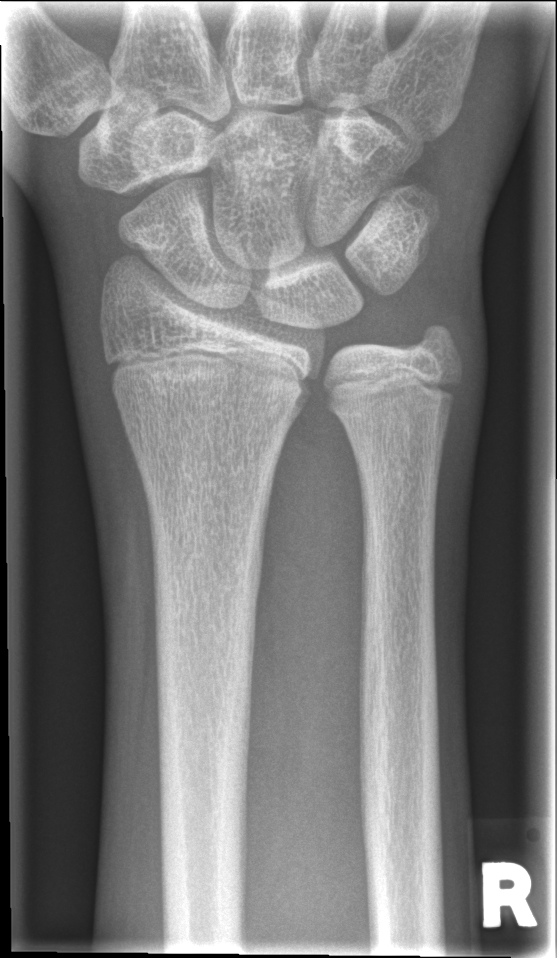 Frontal projection; Rt plain radiograph of the wrist; pediatric patient (male, age 16.4)
Fx: none labeled